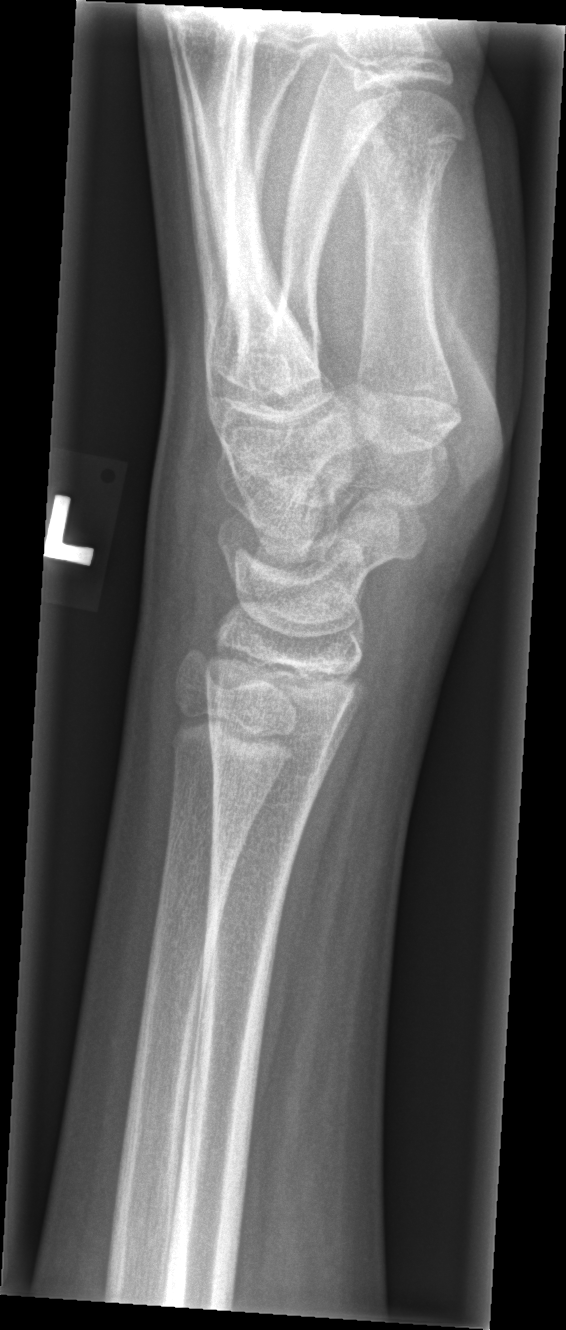
Lat projection; left pediatric wrist radiograph
No fracture labeled.